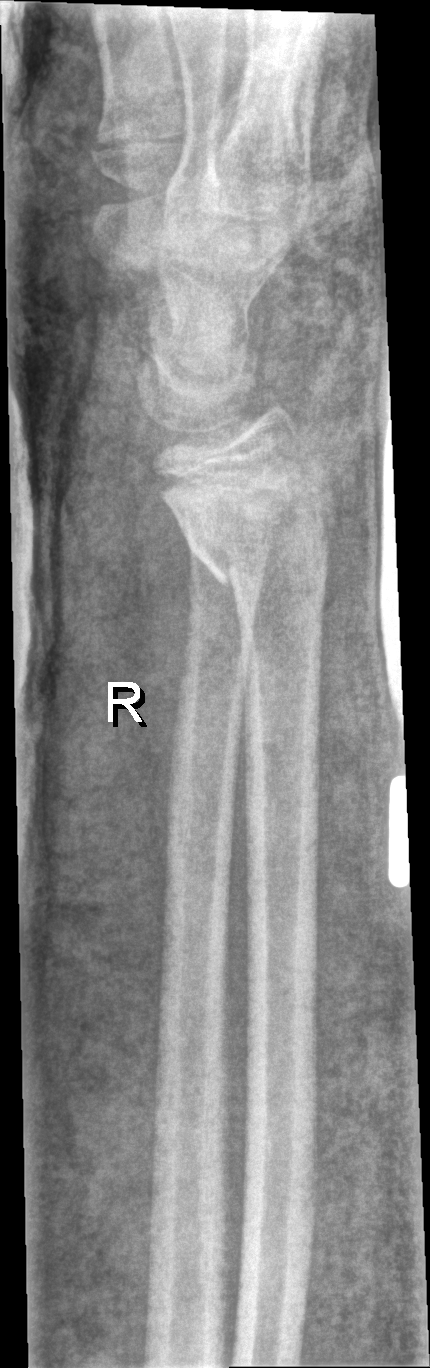 R wrist XR, lateral view.
Findings: Fracture: [x1=177, y1=477, x2=334, y2=593]. Fracture classified AO/OTA 23r-M/3.1; 23u-E/1.